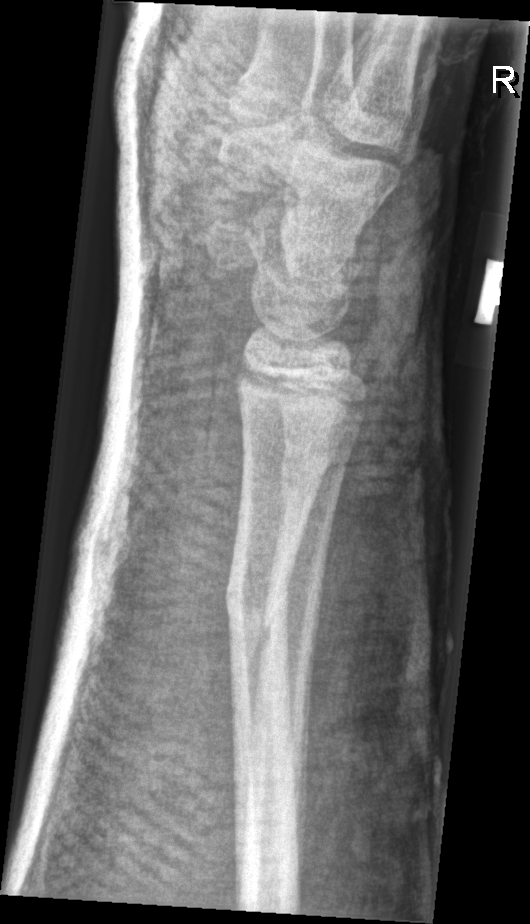

Lateral view, R wrist XR, cast in situ:
* Bone fracture: [221, 563, 295, 661]; [274, 440, 353, 515].